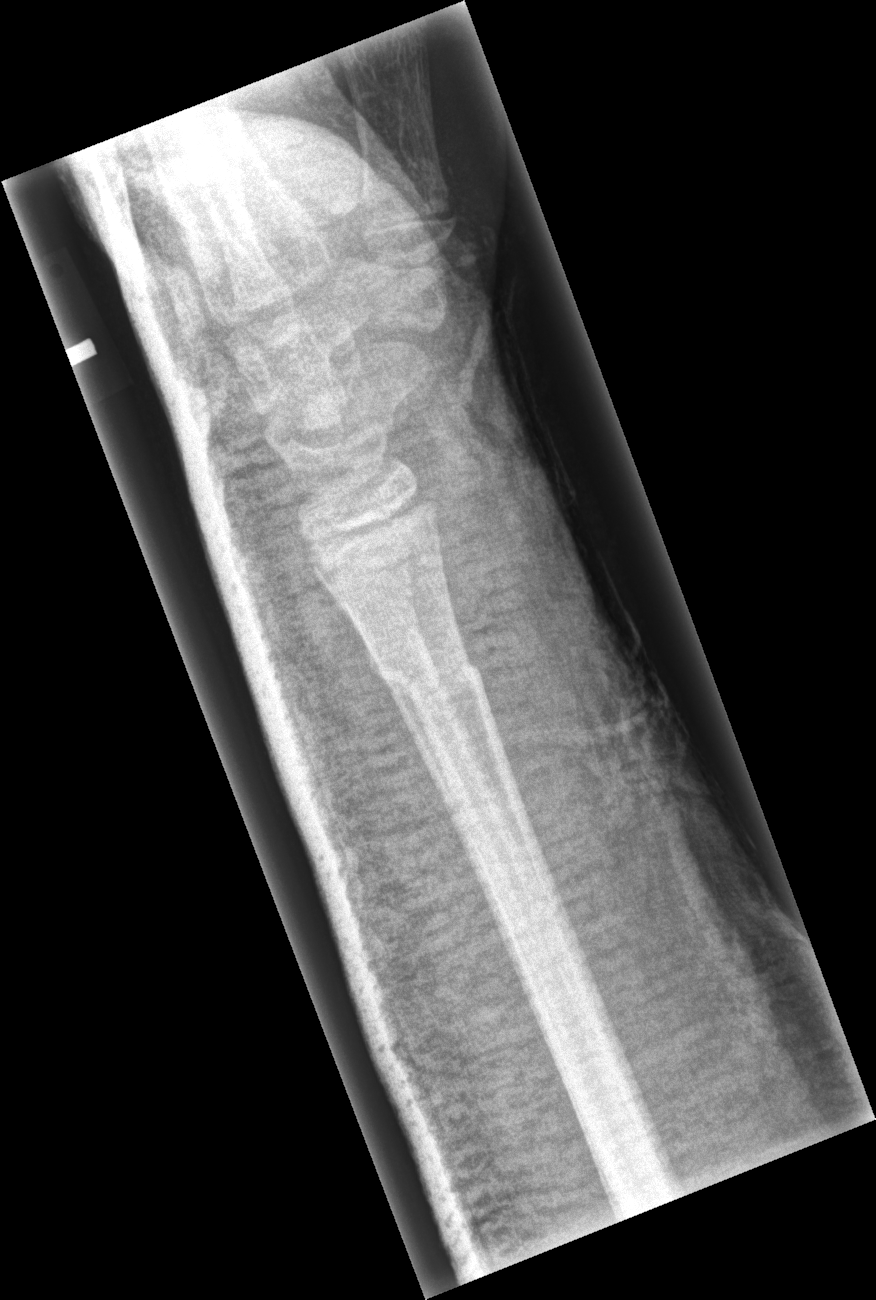
Lt pediatric wrist radiograph | lateral projection | subsequent exam:
  # pixel coordinates, top-left origin, xyxy
  fracture: 1 @ bbox(366, 646, 487, 706)